Lat · right plain radiograph of the wrist · pediatric patient (female, age 2.5) 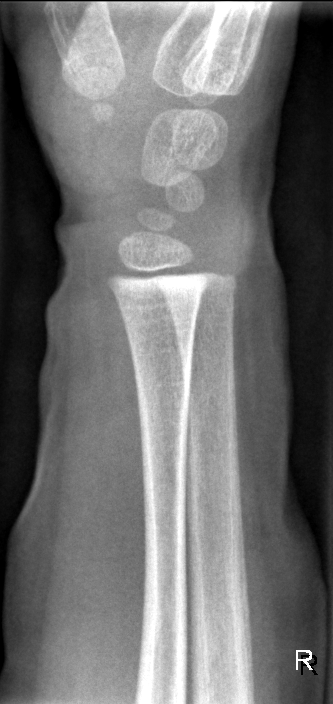 {"fracture": "none labeled"}